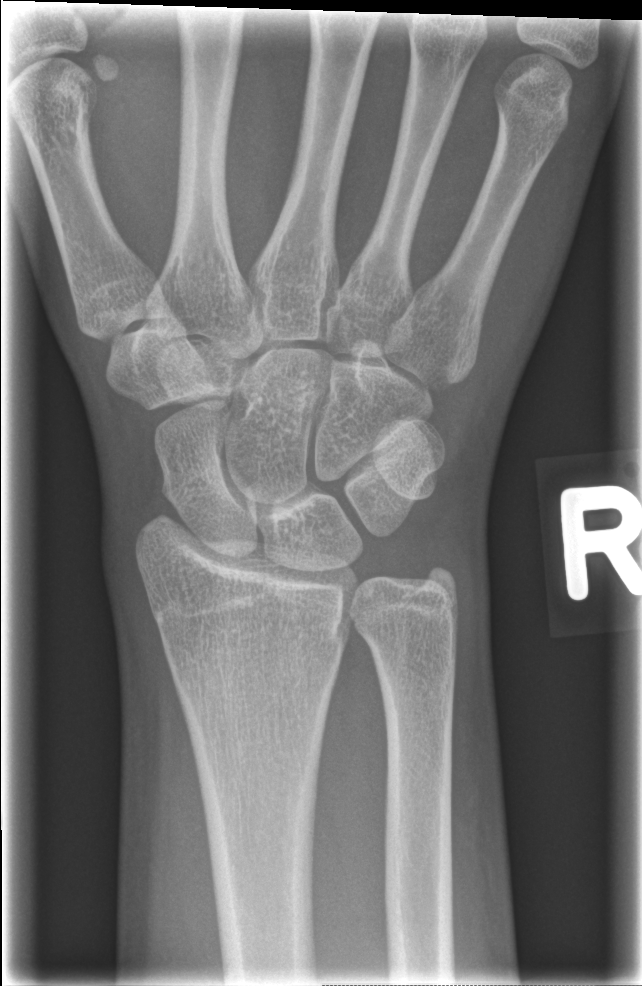

Right wrist XR; PA/AP view; female, 17.2 yo; image 92.4 mm wide; 642 by 986 pixels.
bone fracture = none labeled